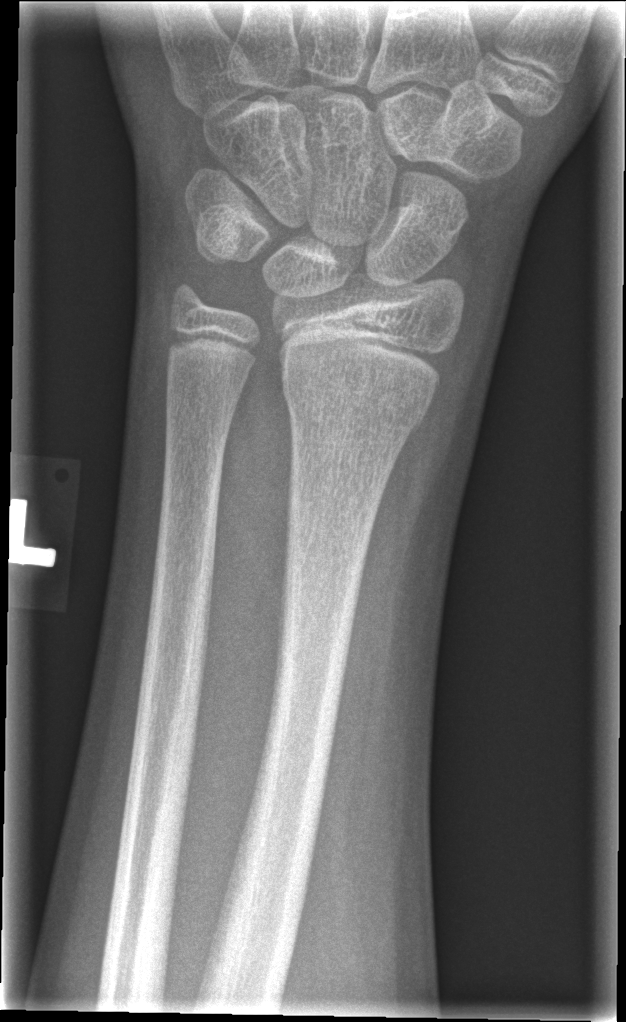
Lt pediatric wrist radiograph | PA/AP | 90.1 mm image width —
- Bone fracture — (277, 351, 443, 441).